Posteroanterior view | R wrist plain film | acquired on Siemens
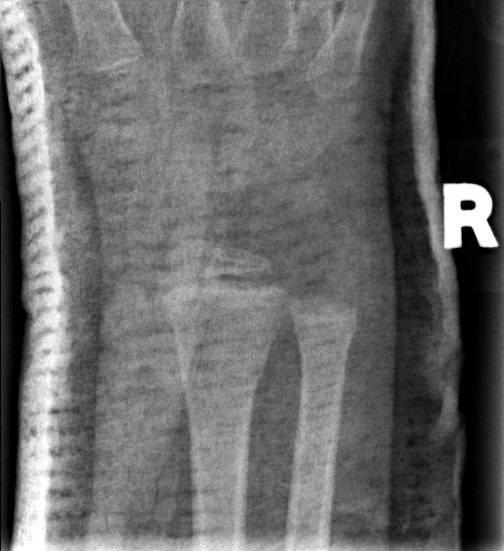

Fx: 1 @ (174, 347, 266, 391)
AO/OTA: 23r-M/3.1